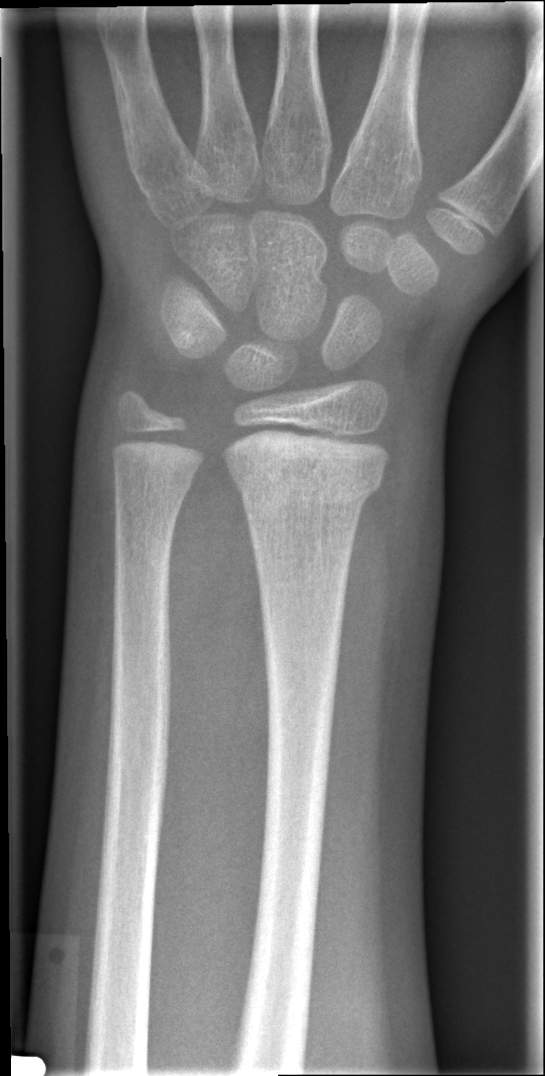

Posteroanterior projection, L wrist radiograph, detector: Siemens
* Bounding boxes in image-pixel xyxy.
* Bone fracture identified at [231, 457, 386, 510]; [110, 463, 194, 506].
* AO/OTA classification: 23-M/2.1.